Right wrist XR, posteroanterior projection —
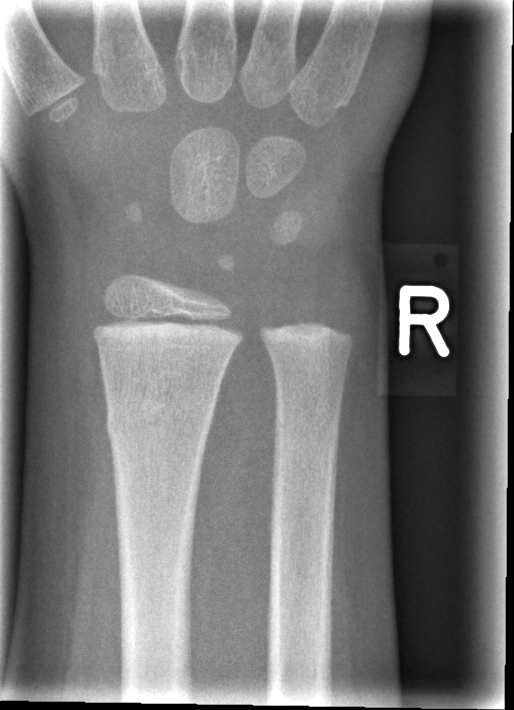 FINDINGS: Fracture classified AO/OTA 23r-M/2.1. Bone fracture — 102,386,218,444.